Lat | L wrist radiograph | follow-up study | acquired on Siemens | 697x1142 — 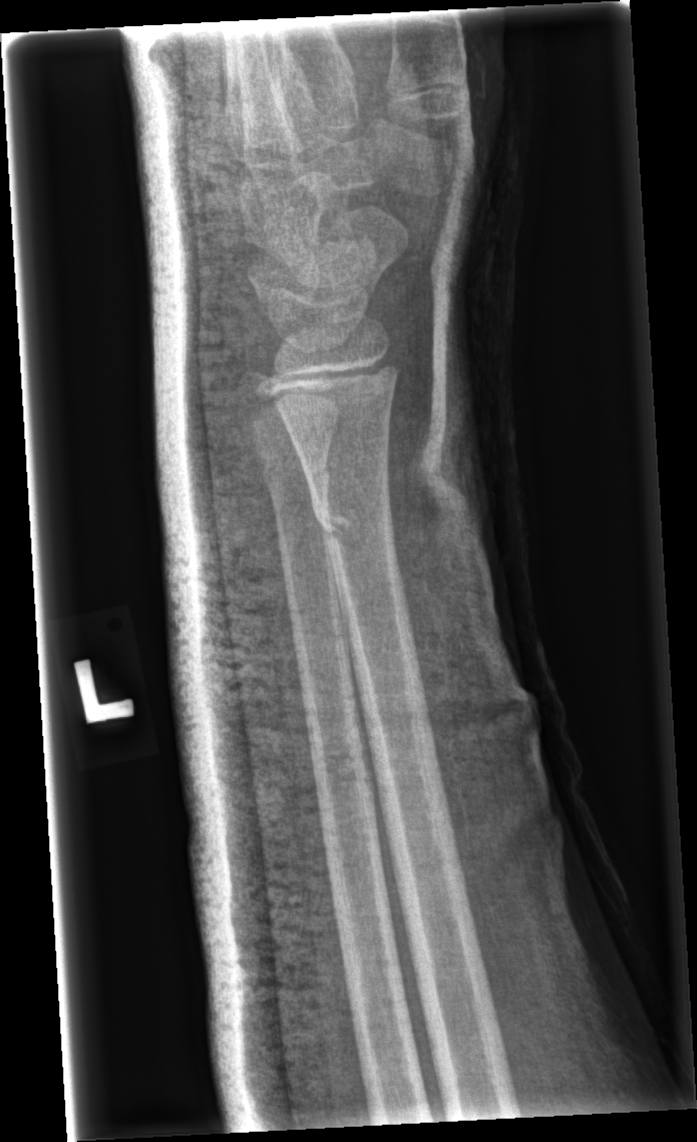

AO code = 23-M/2.1
Bone fracture = 2 @ [307, 482, 398, 556] [259, 457, 335, 512]